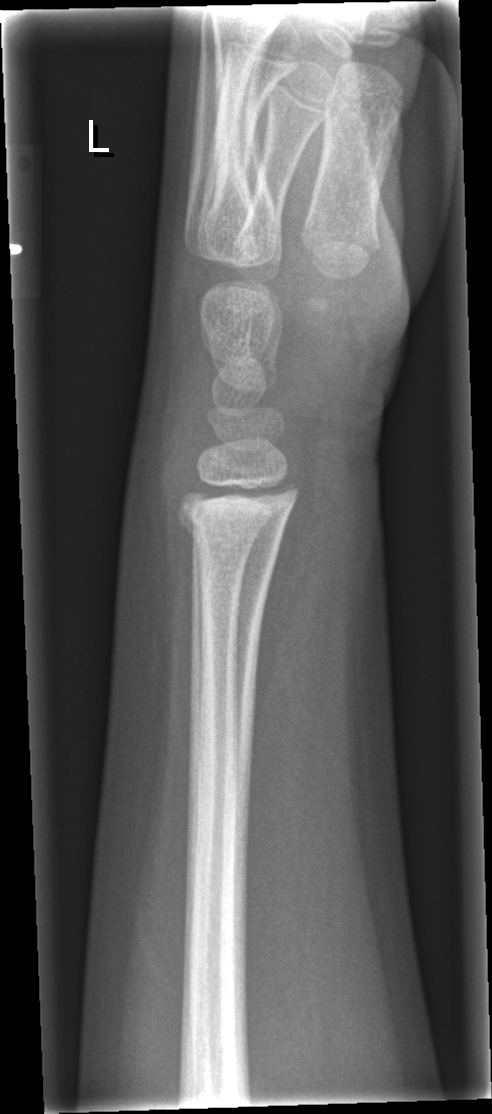

Left wrist pediatric wrist radiograph, lateral view, male, 5.4 yo
FINDINGS — Fracture — (171, 482, 298, 539).